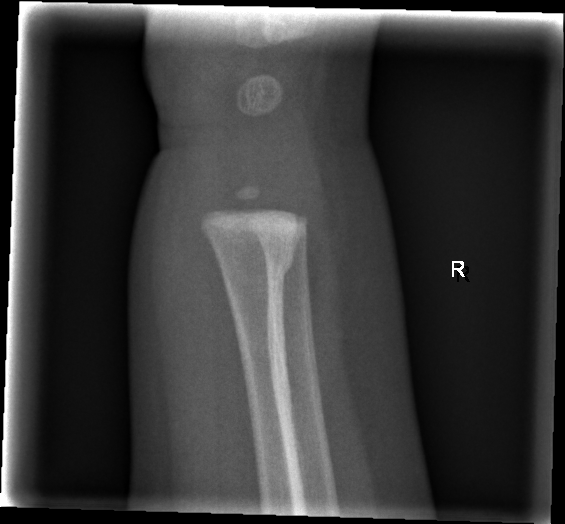

R wrist X-ray | lateral projection | index exam.
* Fx: 217,243,298,292.